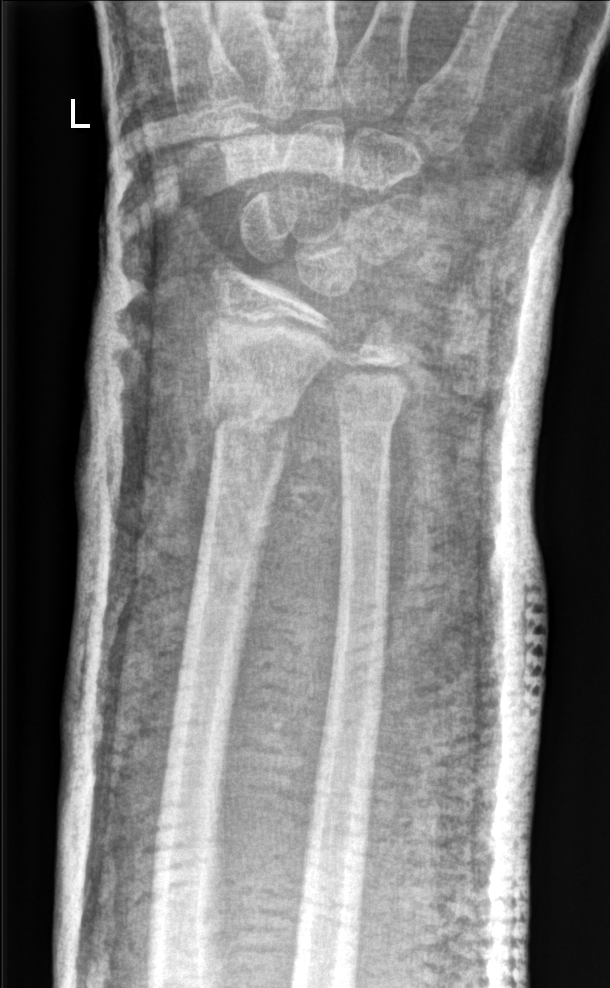

PA/AP, Lt wrist plain film, follow-up, cast in situ:
Q: AO code?
A: AO/OTA classification: 23r-M/3.1; 23u-M/2.1
Q: Locate any fractures.
A: Two Fx at (200, 383, 303, 457) (332, 391, 405, 454)